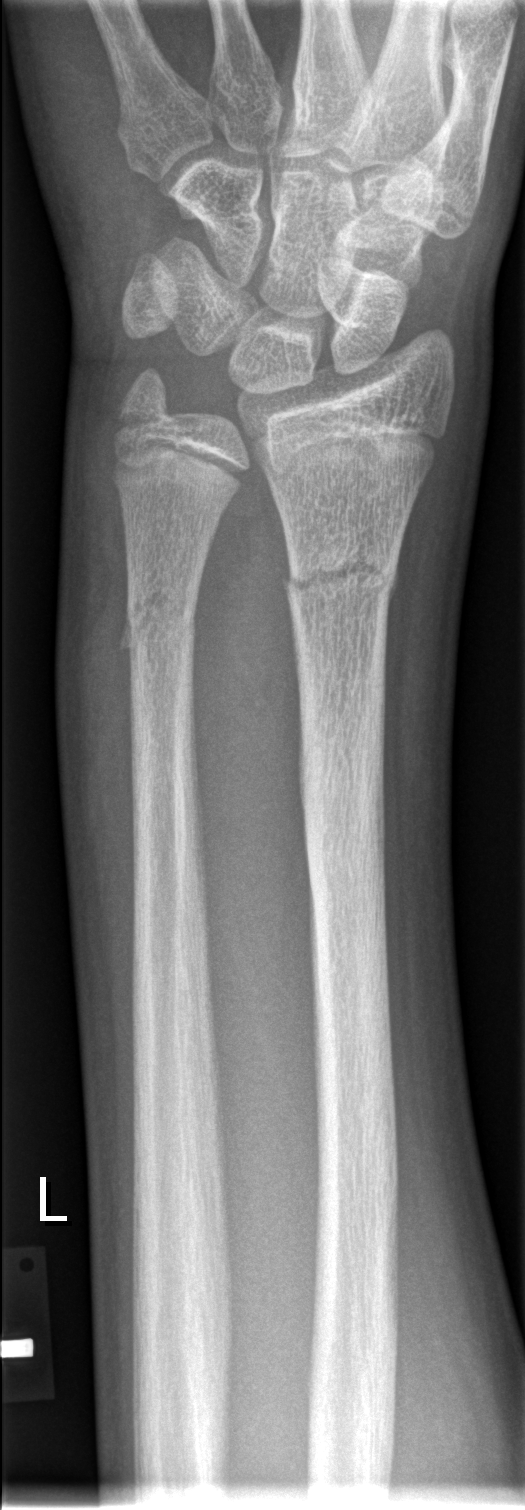
Left wrist X-ray; posteroanterior view; Siemens.
FINDINGS: AO/OTA classification: 23-M/3.1; 23u-E/7. Fractures — [293, 678, 397, 941] [101, 357, 192, 447] [282, 540, 401, 605] [118, 585, 200, 652].